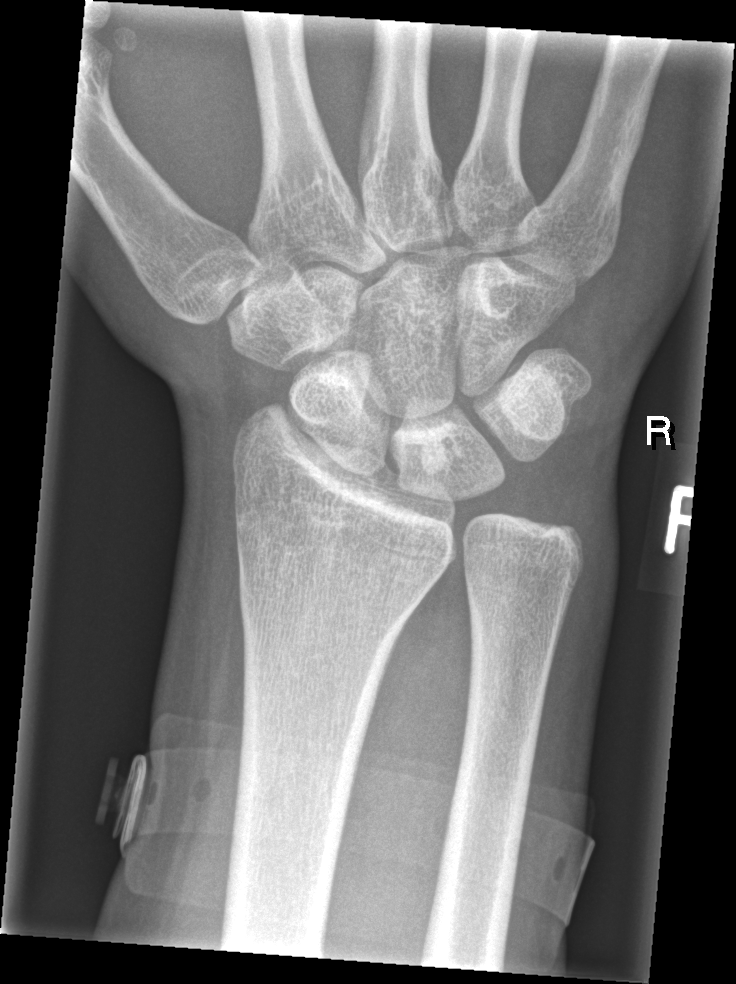 PA/AP, Rt wrist plain film, index exam.
Bone fracture: none labeled